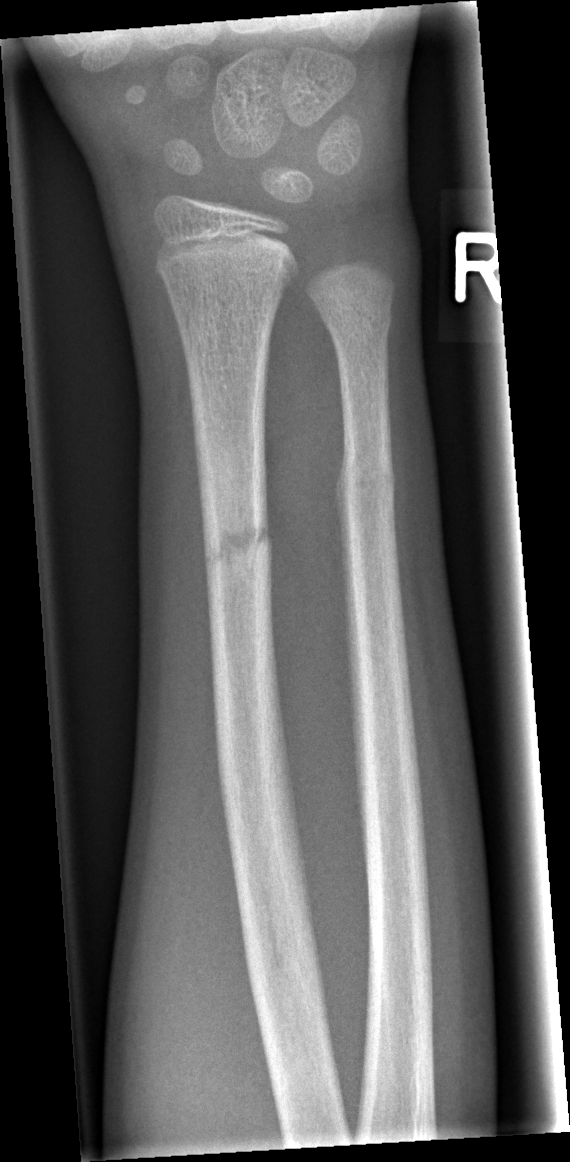

Frontal view · Rt wrist radiograph · pediatric patient (boy, age 7.9) · follow-up —
Findings: Bone fracture: [196, 508, 278, 580]; [336, 448, 401, 519]; [317, 297, 396, 347].